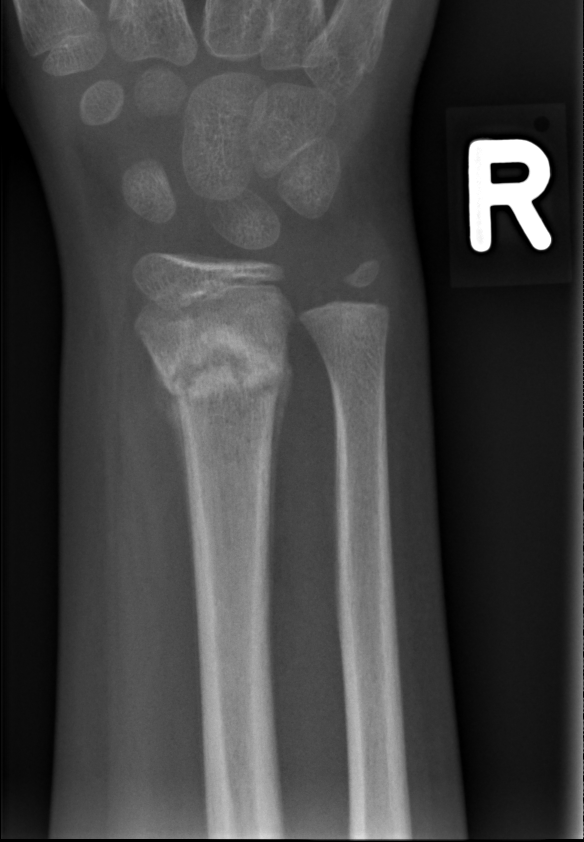 R wrist XR, AP projection, 84.1 mm image width.
Bone fracture: <154,314>-<290,407>. Osteopenic. Periosteal new bone — <152,352>-<197,596>, <266,337>-<296,614>.